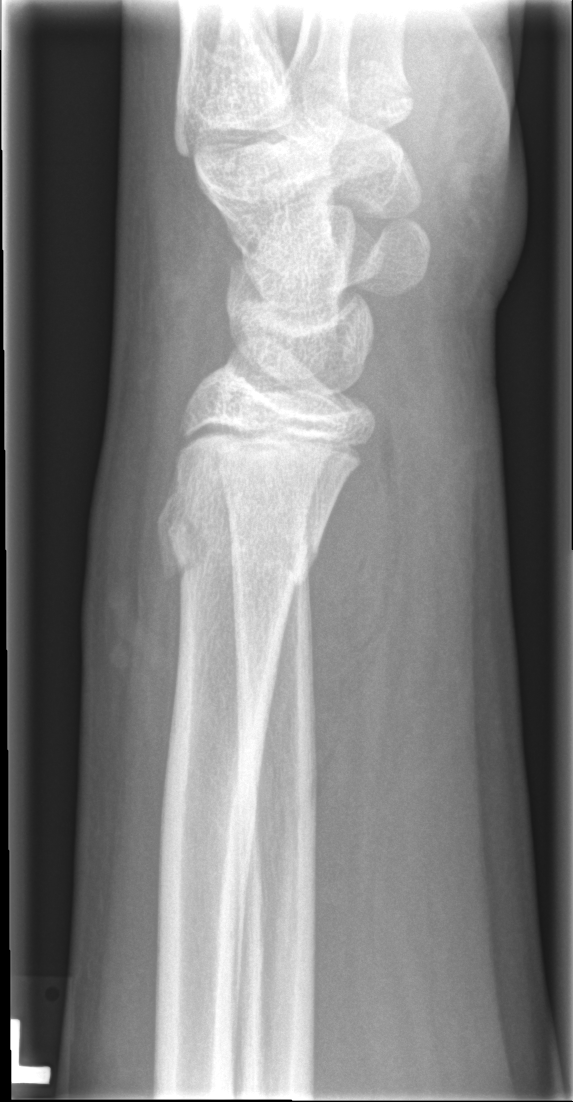 Lateral projection | L wrist radiograph | 82.5 mm image width
Q: Is there a fracture?
A: Fracture: 153,484,327,602
Q: AO code?
A: AO/OTA classification: 23r-M/3.1; 23u-E/2.1
Q: Pronator fat-pad sign?
A: Pronator sign: 307,426,398,802